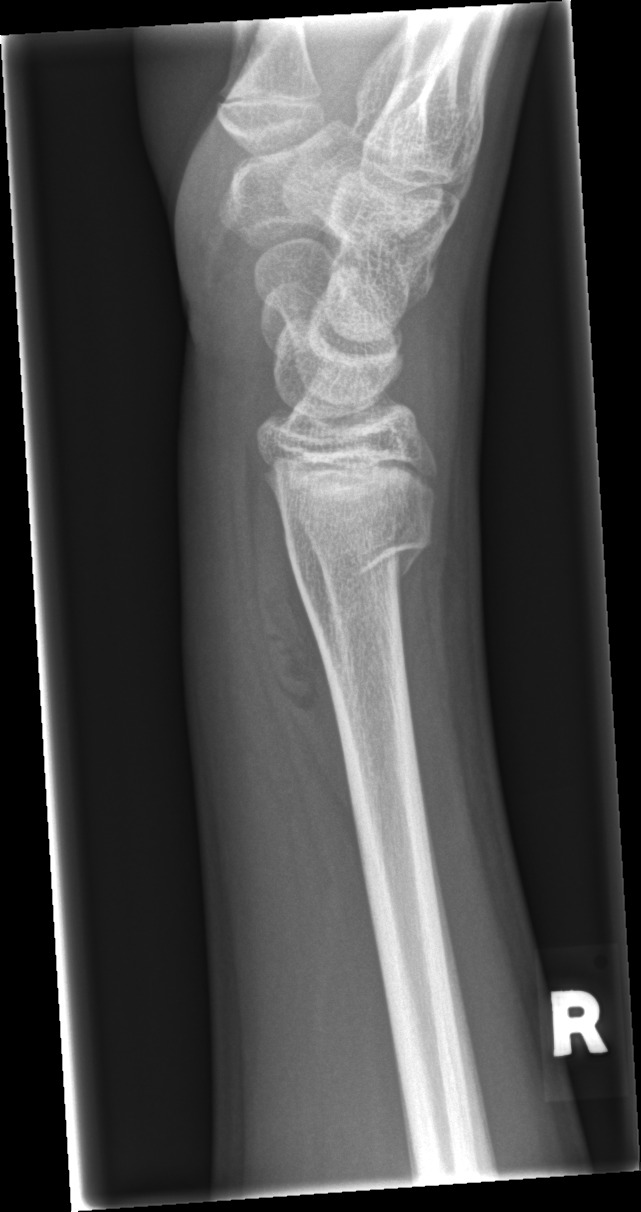

Lateral view · Rt pediatric wrist radiograph · 13.8y M.
Fx identified at 284 480 440 656. AO code 23r-M/3.1; 23u-E/7. Positive pronator fat-pad sign: 246 425 358 878.